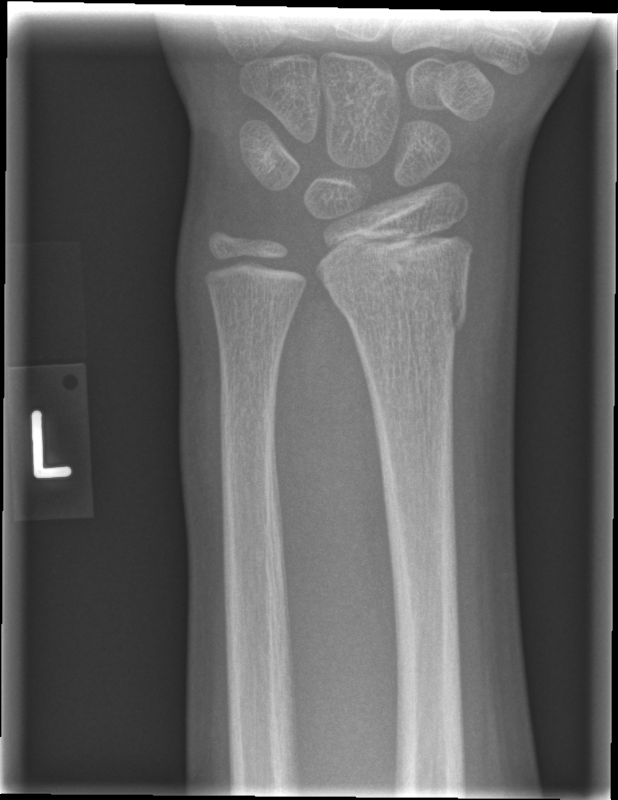
Posteroanterior projection | L wrist XR | 618 x 800 px:
Bone fracture = 321,256,469,338
AO code = 23r-M/2.1